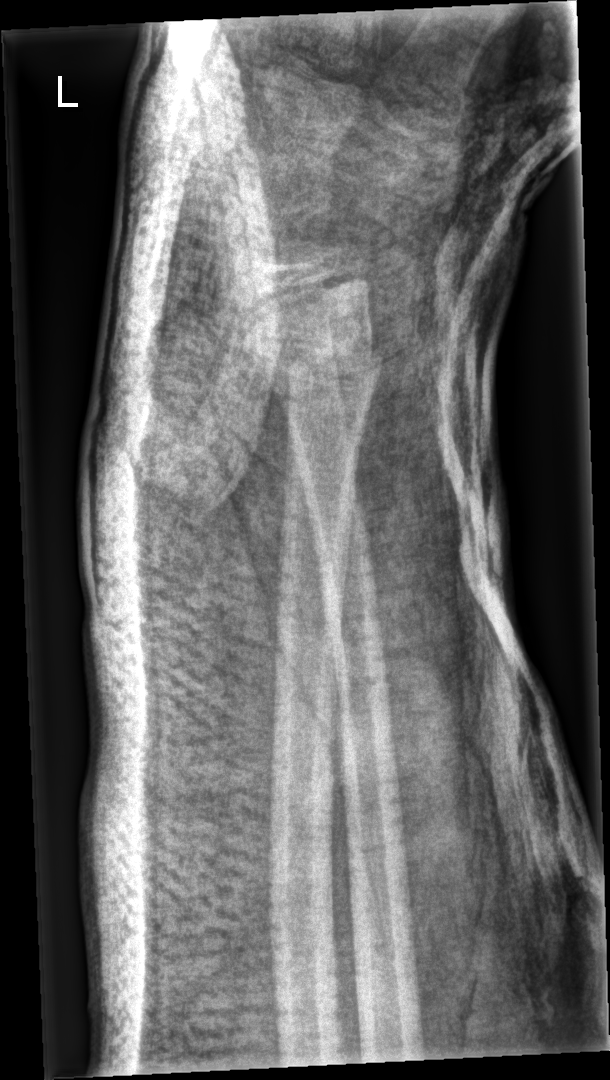 Lateral projection, Lt wrist radiograph, follow-up study, imaged through cast, 610 by 1080 pixels.
(pixel coordinates, top-left origin, xyxy)
Fx: 1 @ 240,281,390,399